AP view; R wrist plain film.

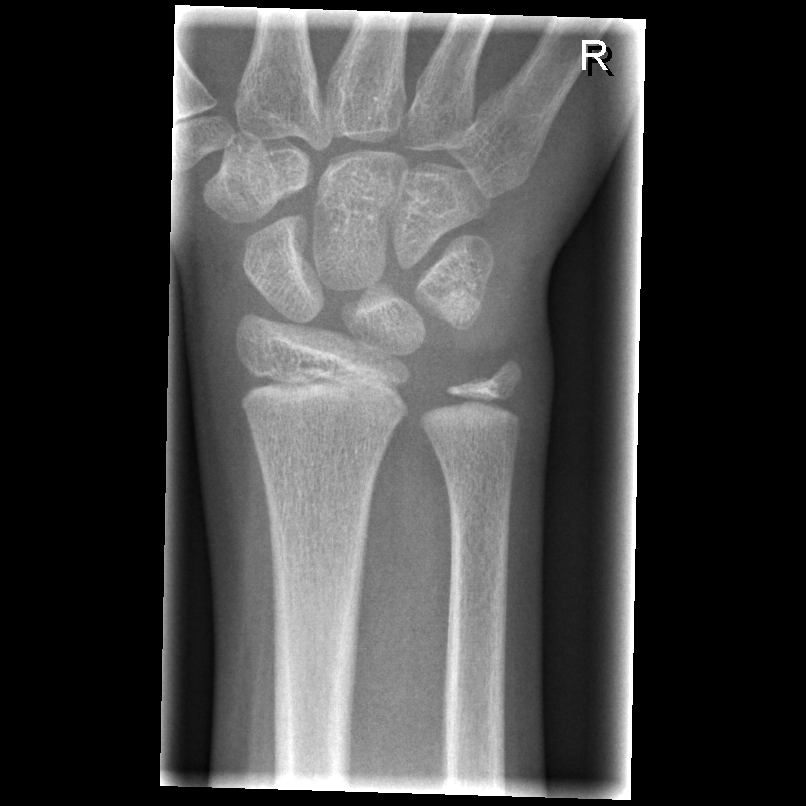
FINDINGS: No Fx annotated.